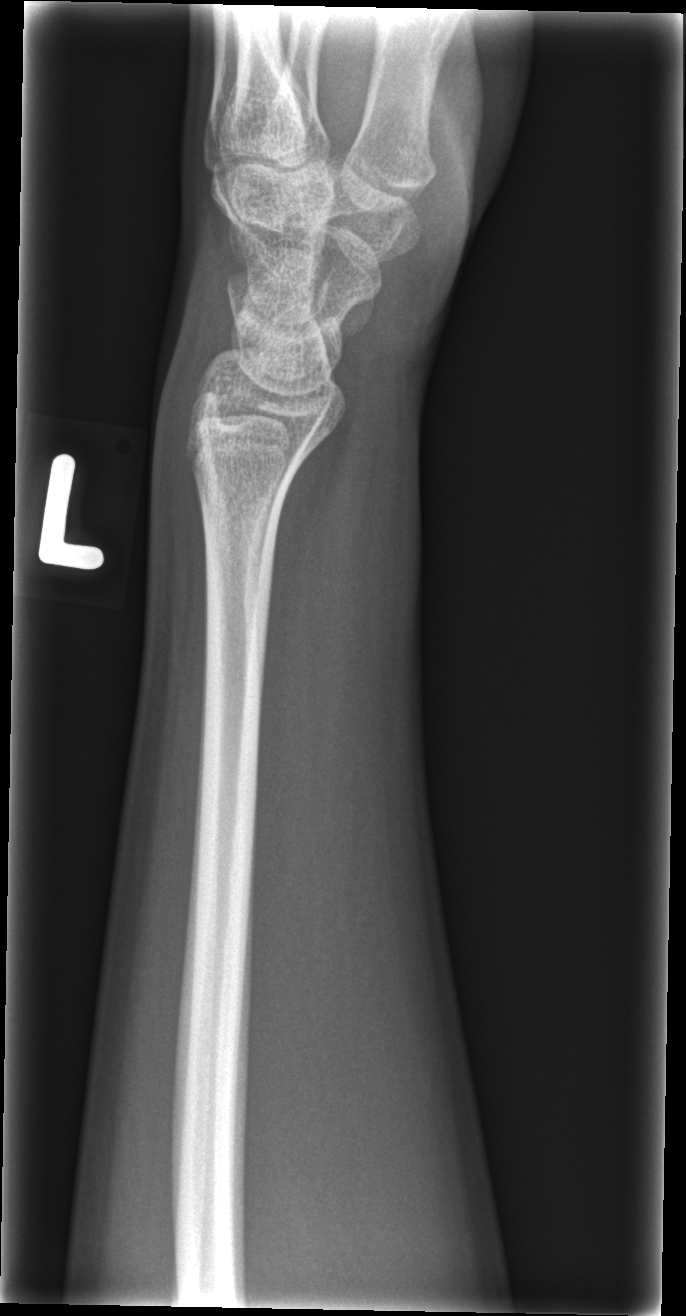
L wrist radiograph · lateral projection · 16.3y F · initial study:
Q: Fracture present?
A: No fracture bounding box